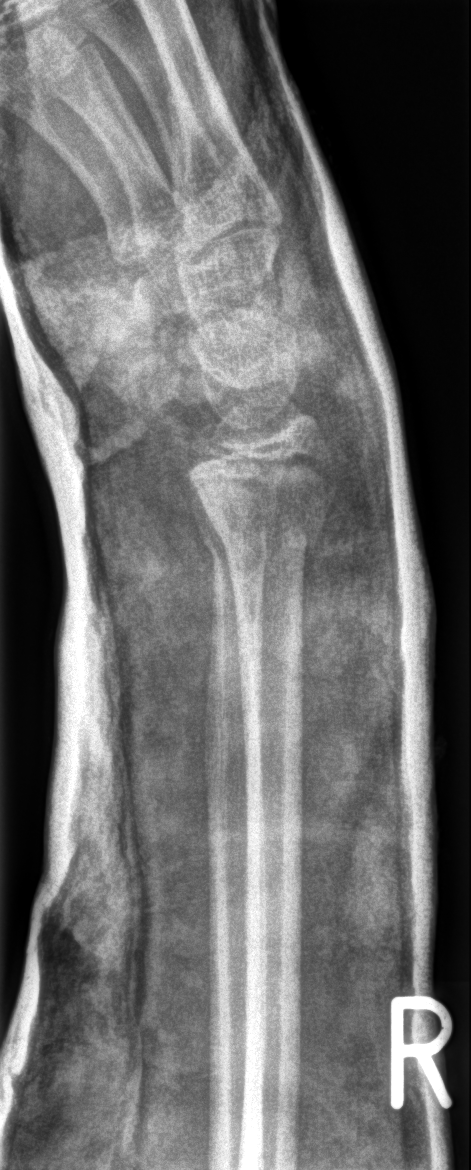 Right wrist XR; lat view; 10.7-year-old girl.
# coordinates are [x1, y1, x2, y2] in image pixels
fracture: [181, 446, 339, 560]